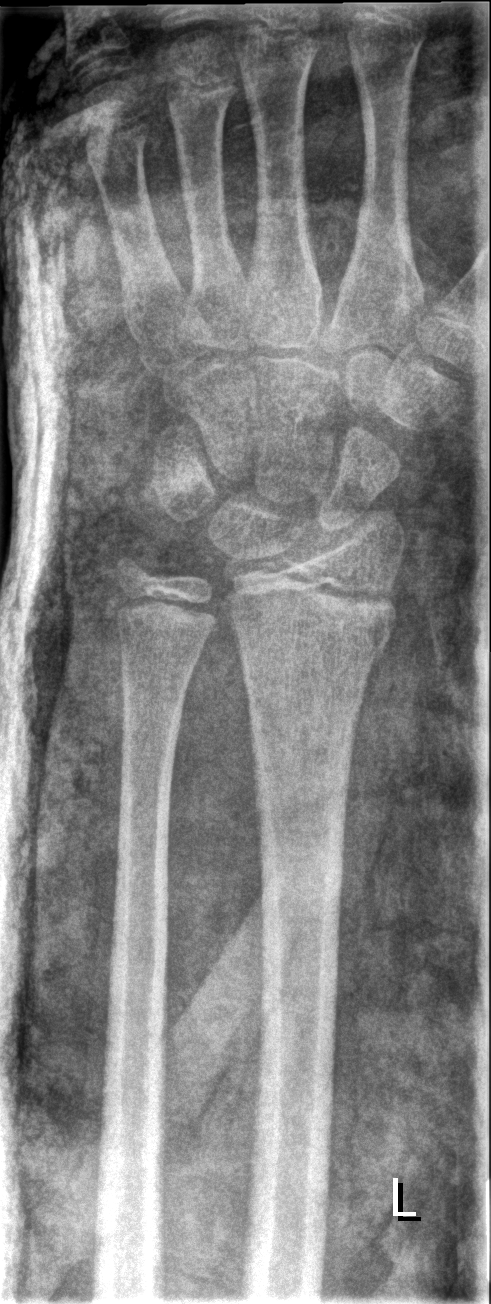
Posteroanterior view · left wrist plain film · boy, 11.3 yo · subsequent exam · 70.7 mm image width.
Fracture — (220, 594, 399, 671).